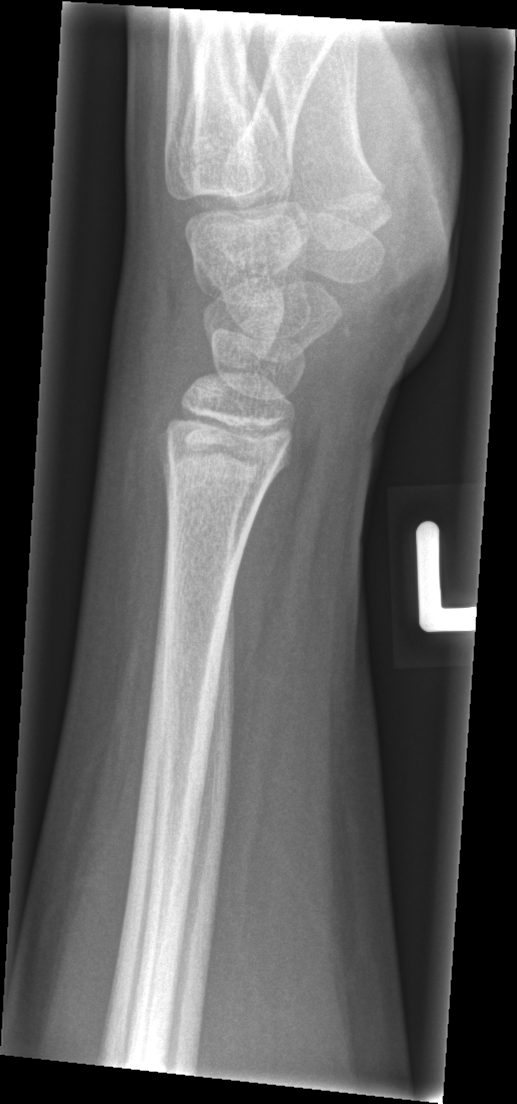 Left wrist plain film; lat projection; age 10.9 y, boy; index exam; image 74.4 mm wide —
Fracture = none labeled